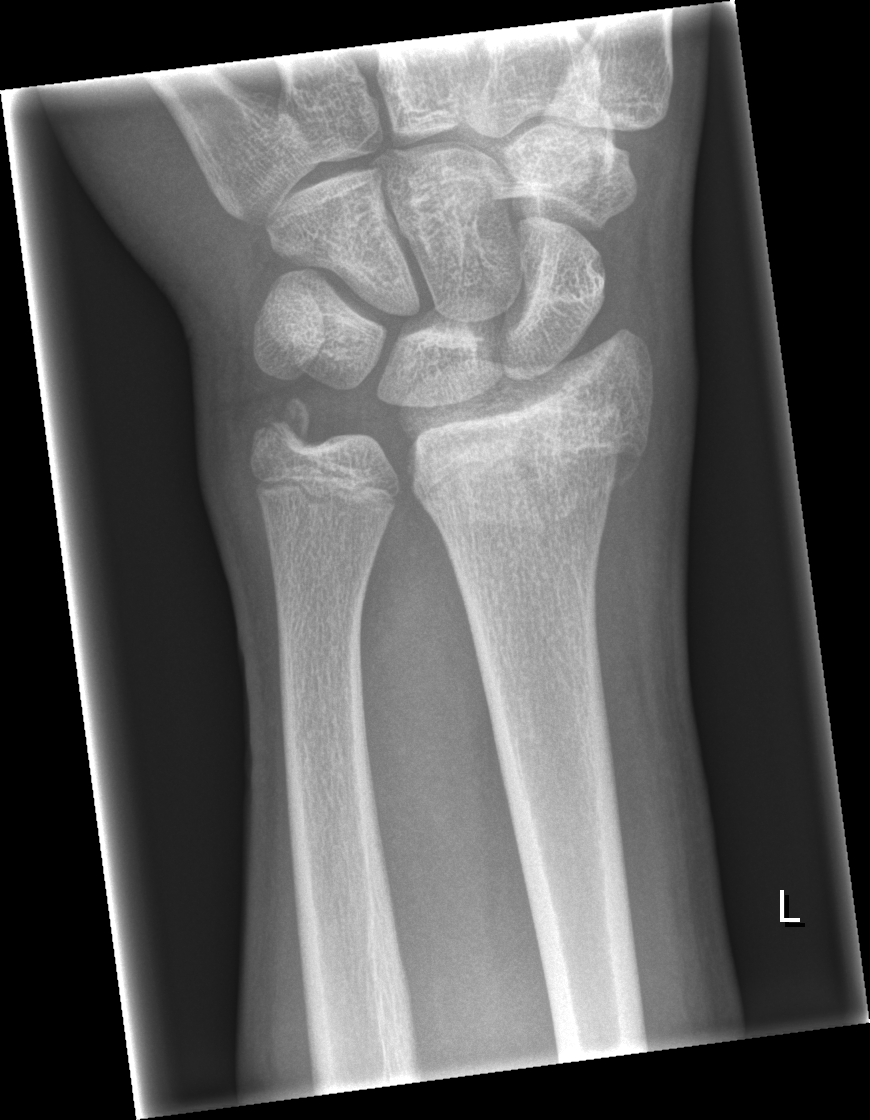
L wrist X-ray | AP.
* Fx: (414, 399, 656, 533); (252, 388, 328, 454).
* AO code 23r-E/2.1; 23u-E/7.